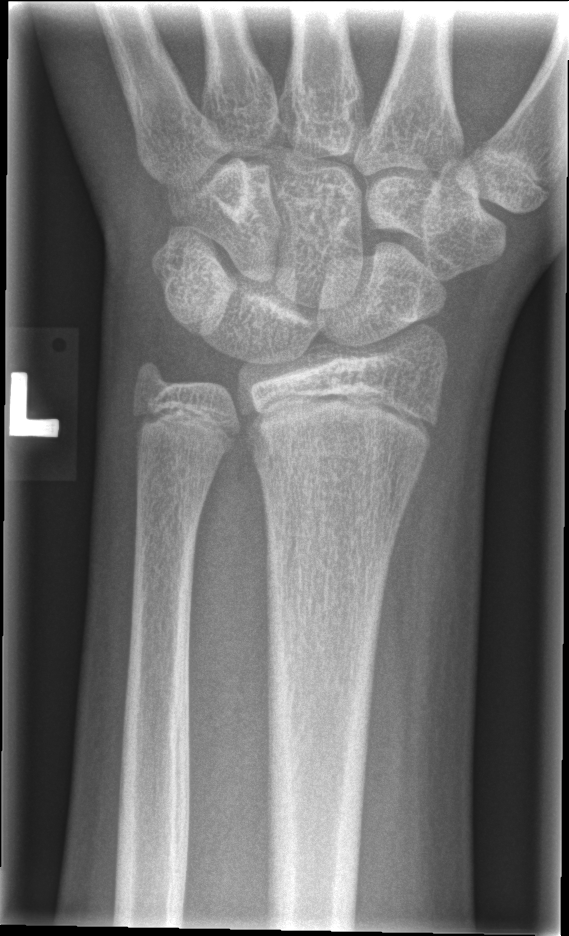
PA, left wrist X-ray:
FINDINGS — No fracture labeled.